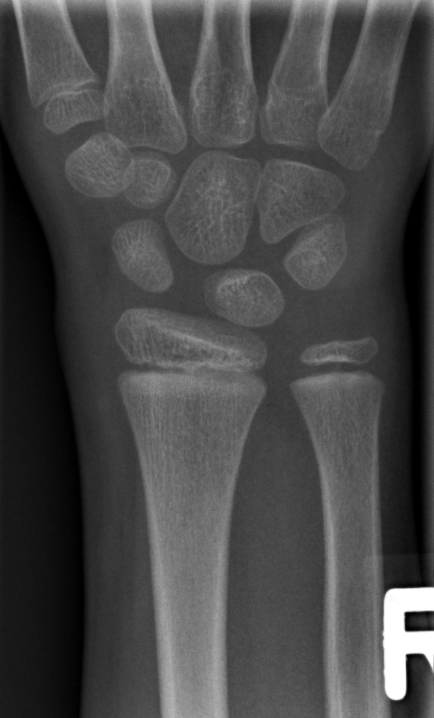

Right plain radiograph of the wrist; posteroanterior; initial study:
FINDINGS: No fracture bounding box.